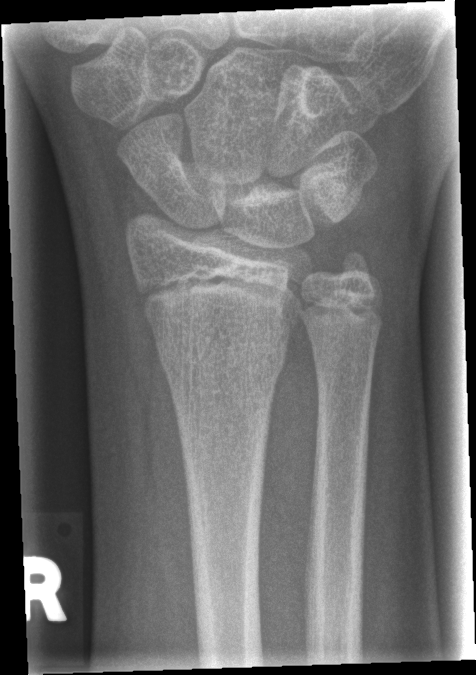

AP projection · right wrist plain film · initial study —
Fracture — 153 326 290 384.